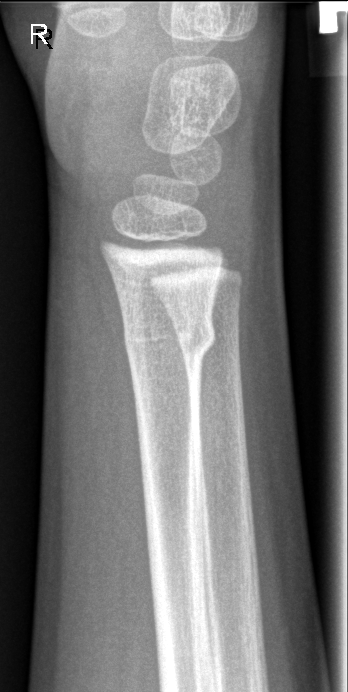 R plain radiograph of the wrist; lat projection
Fx: (left=122, top=314, right=219, bottom=359)